Lateral | right wrist XR | male, 1.4 yo: 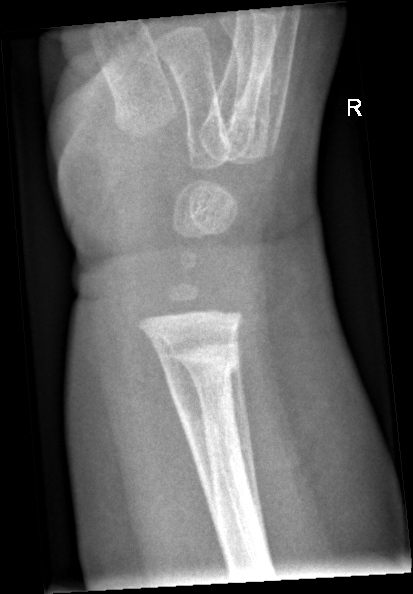 Findings: (pixel coordinates, top-left origin, xyxy) AO code 23r-M/2.1. Bone fracture identified at (left=152, top=333, right=245, bottom=390).